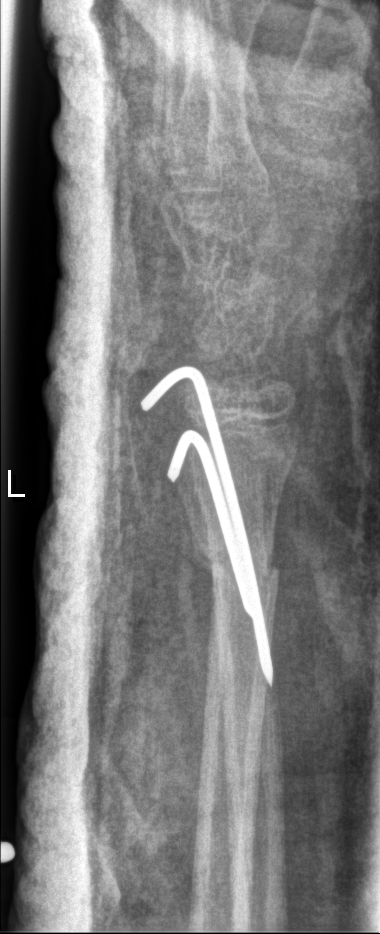
Lateral projection · left wrist XR · follow-up · in cast —
(coordinates are [x1, y1, x2, y2] in image pixels)
Q: Any fracture seen?
A: One bone fracture at bbox(190, 536, 281, 587)
Q: Locate any hardware.
A: Metallic hardware — bbox(147, 367, 273, 683)